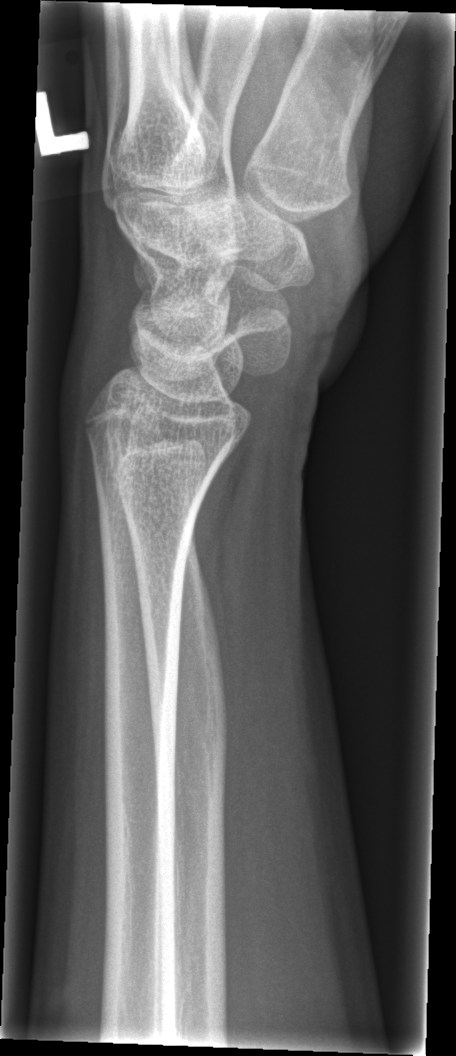 Lateral view; Lt pediatric wrist radiograph; initial study:
No Fx annotated.